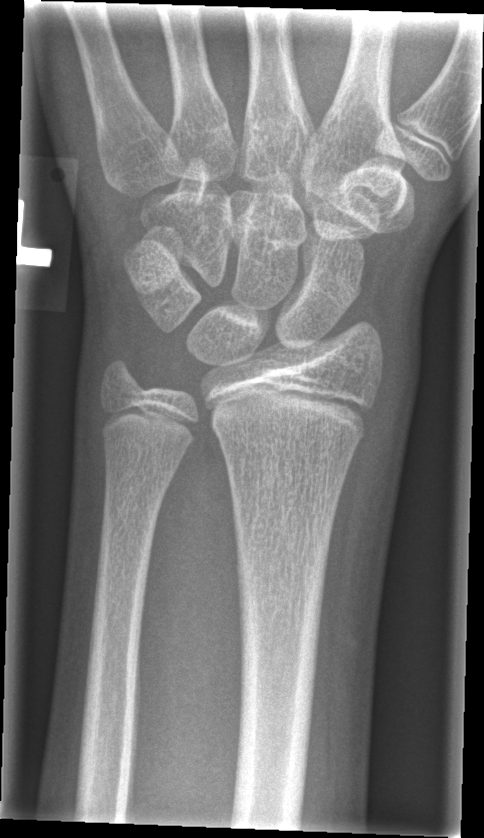
Lt pediatric wrist radiograph, PA view
No fracture labeled.